Left wrist X-ray · AP view · follow-up · acquired on Siemens —
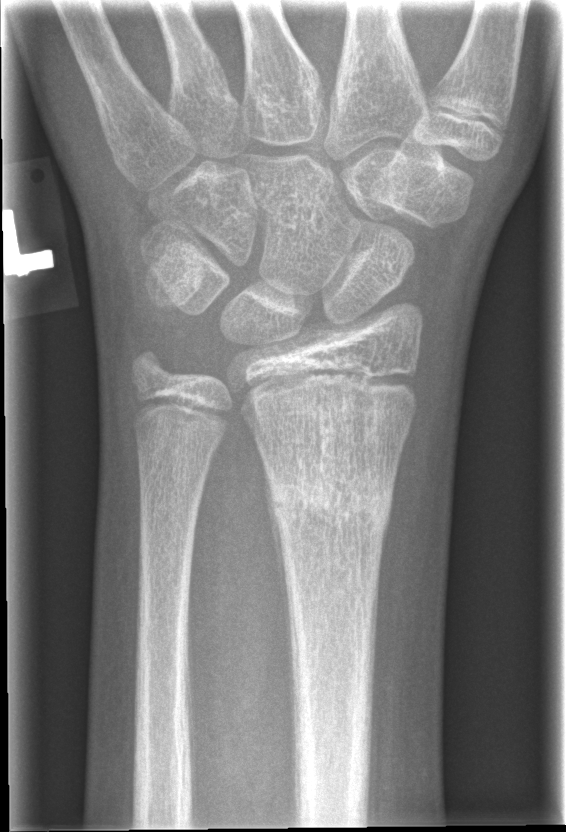 (pixel coordinates, top-left origin, xyxy)
AO/OTA: 23r-M/3.1; 23u-E/7
Fx: 2 @ bbox(263, 456, 397, 545) bbox(127, 342, 184, 394)
Periosteal thickening: bbox(261, 448, 297, 717)